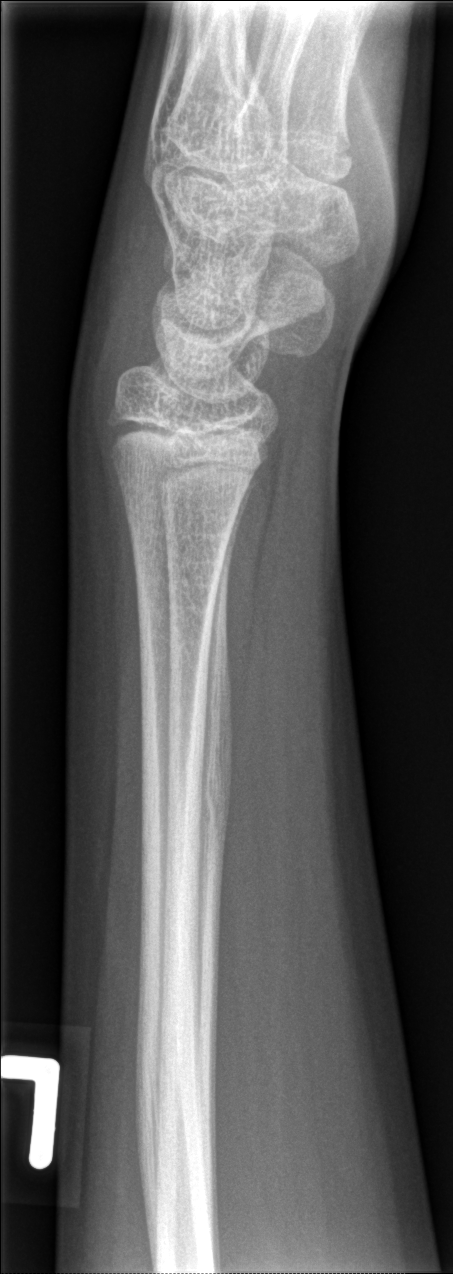
Lateral projection | L wrist XR | female, 12 yo | image width 65.2 mm —
bone fracture: none labeled